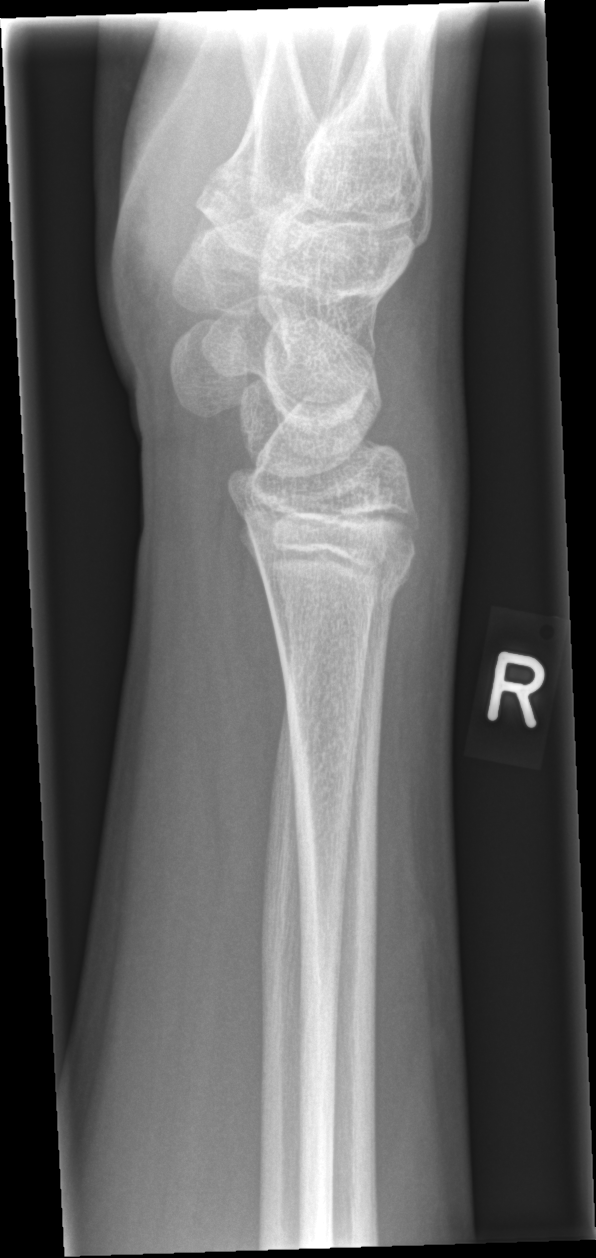

Right wrist pediatric wrist radiograph; lat projection; acquired on Siemens; 596 by 1258 pixels —
(boxes as x1,y1,x2,y2 (top-left / bottom-right, pixel units))
AO classification: 23r-M/2.1
Bone fracture: [252, 549, 415, 625]